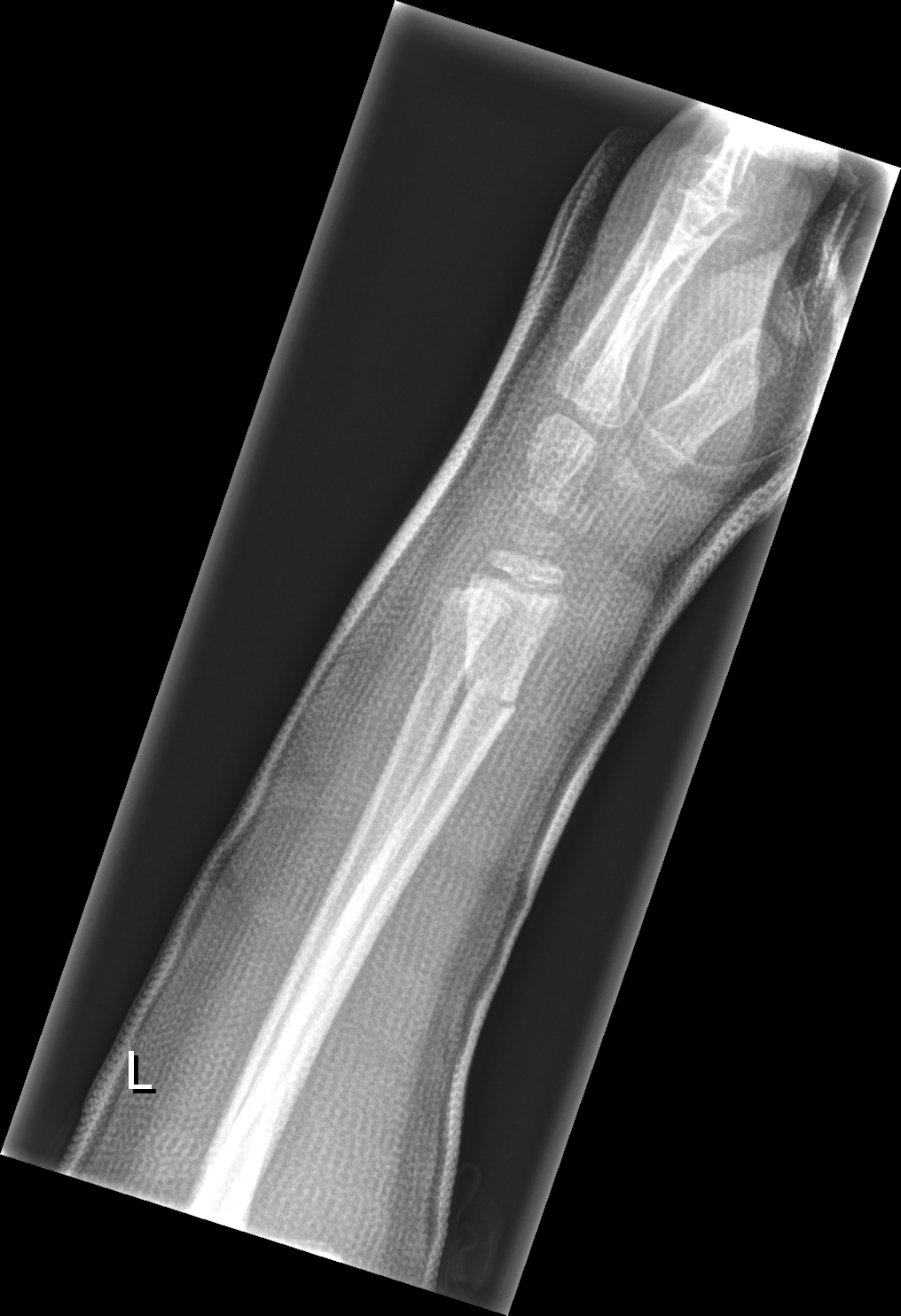 Left wrist radiograph | lat | age 5.9 y, female | detector: Siemens | 901 by 1316 pixels.
Q: AO code?
A: Fracture classified AO/OTA 23r-M/3.1; 23u-M/2.1
Q: Any fracture seen?
A: Fx identified at [x1=458, y1=654, x2=519, y2=717]; [x1=425, y1=616, x2=490, y2=674]